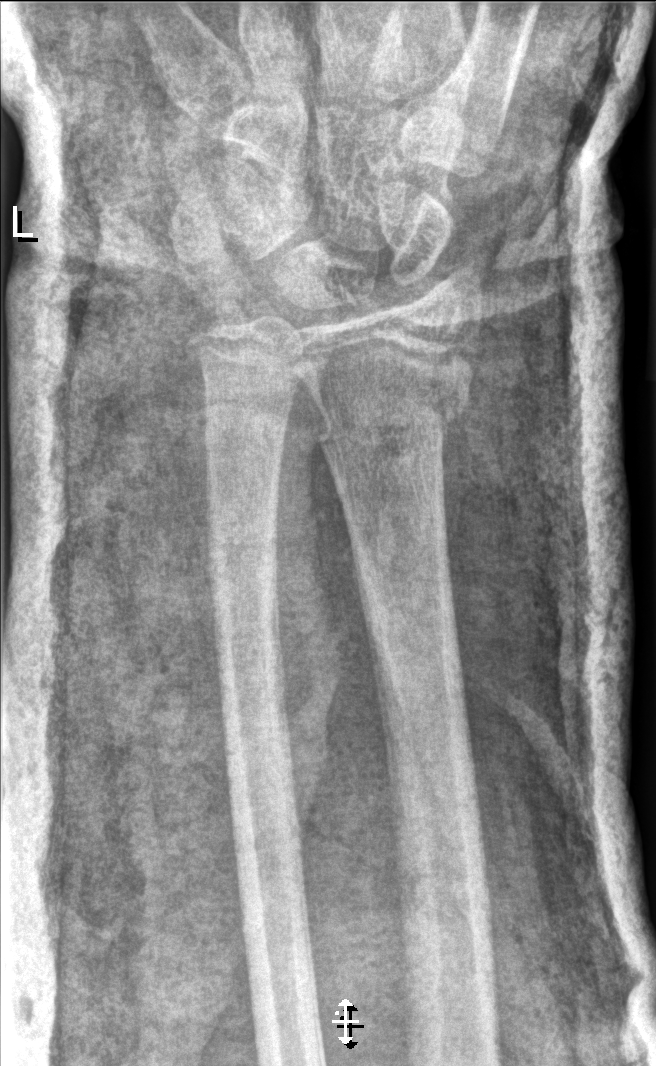 Frontal | left wrist XR | 11.3-year-old female | image width 94.5 mm:
(pixel coordinates, top-left origin, xyxy)
Q: Is there a fracture?
A: Two fractures at [x1=316, y1=378, x2=475, y2=474]; [x1=186, y1=329, x2=306, y2=397]
Q: AO code?
A: AO/OTA classification: 23-M/3.1